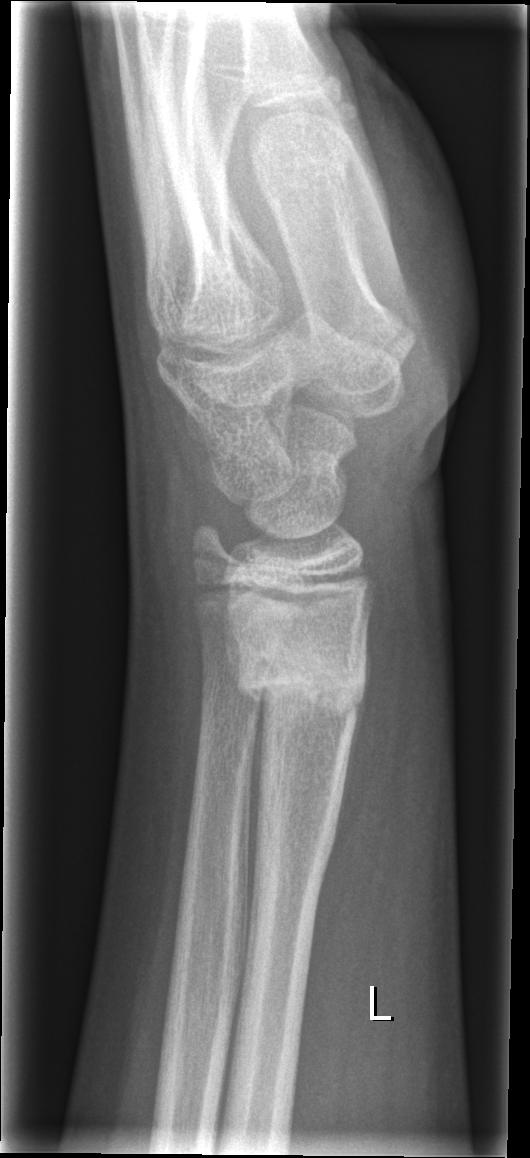
Lat, Lt wrist radiograph, 530 x 1158 px
Two fractures at <224,629>-<372,728> <189,519>-<253,578>. Osteopenic.